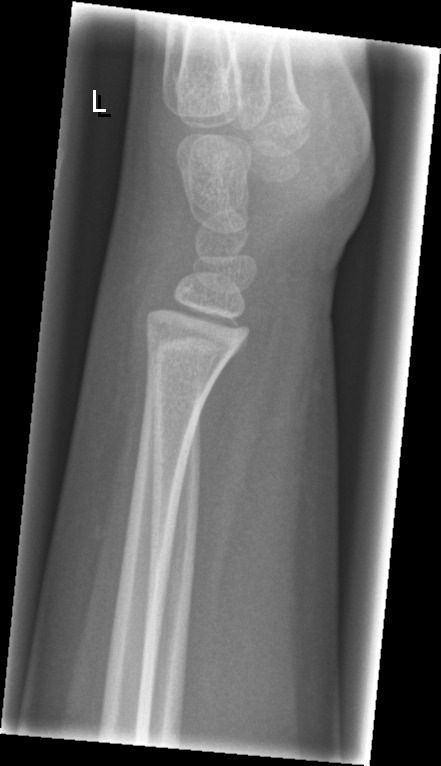

Lt wrist XR · lateral view · initial study · 63.5 mm image width:
Fracture: none labeled.